Lateral view | Rt wrist plain film | cast present | Siemens | 654 x 1424 px: 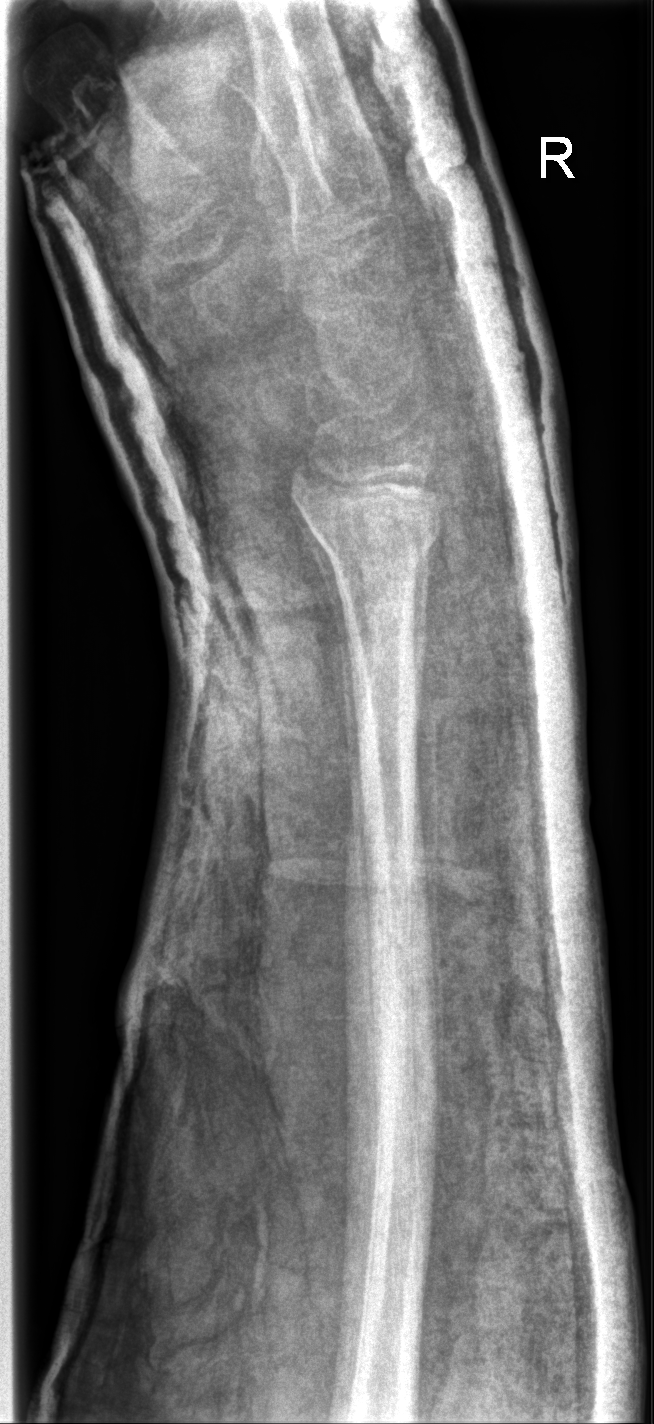
One bone fracture at bbox(284, 471, 447, 570).
Periosteal reaction: bbox(292, 497, 362, 856), bbox(412, 547, 430, 740).